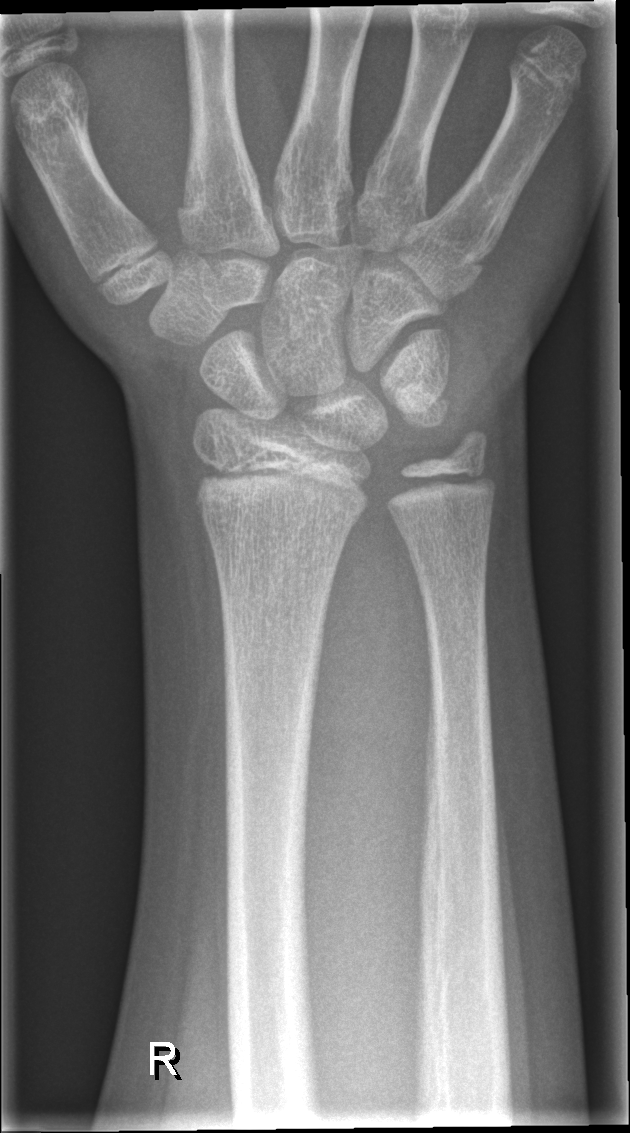

Posteroanterior view, right wrist plain film, female, 10.5 yo
No fracture annotation.